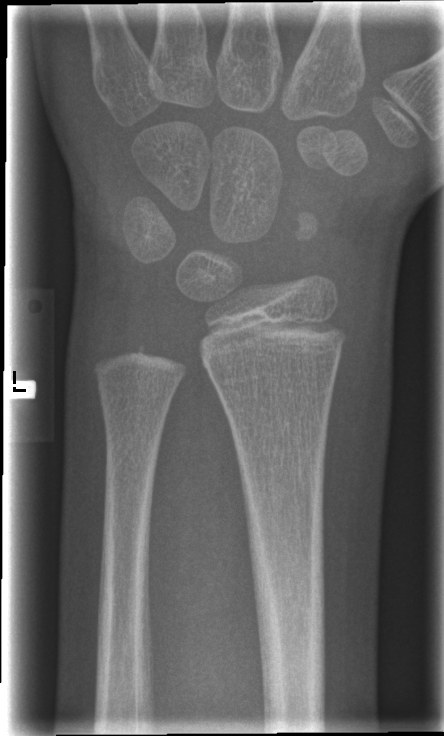 Left wrist plain film | PA view | pediatric patient (male, age 9) | presentation radiograph:
{
  "fracture": "none labeled"
}